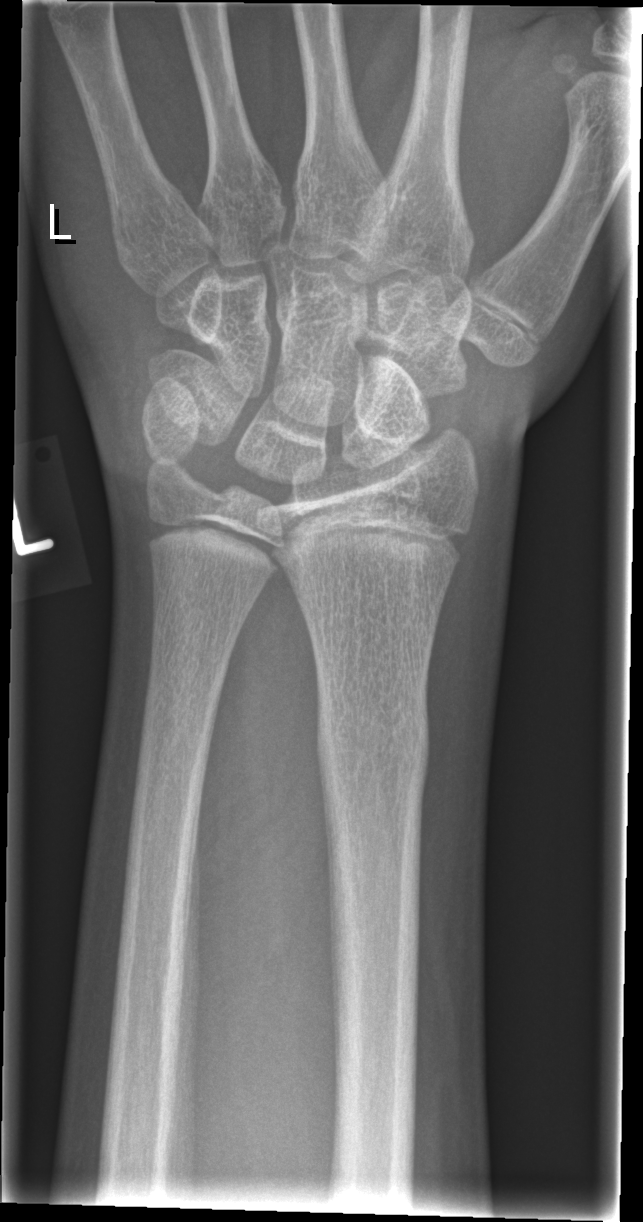

L wrist X-ray | AP | presentation radiograph —
Fracture: bbox(312, 676, 432, 804).